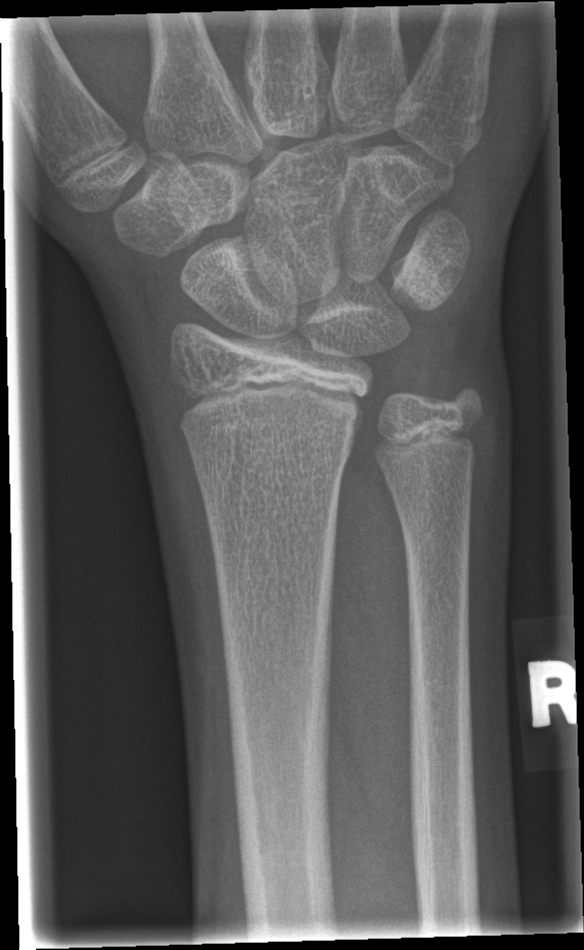 AP projection; right wrist plain film; index exam —
FINDINGS: No fracture bounding box.